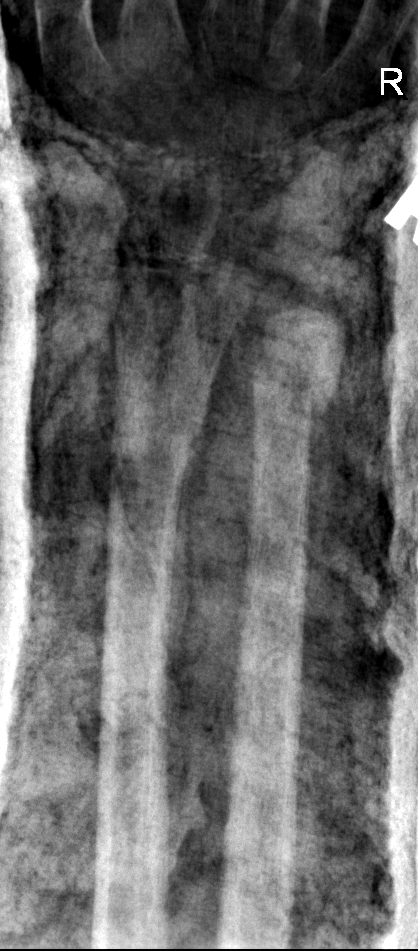

PA/AP, right wrist radiograph, cast present, acquired on Siemens —
Two bone fractures at (247, 337, 339, 429); (105, 384, 208, 466). AO code 23-M/3.1.